Lateral view; Rt wrist radiograph; index exam; Siemens; image 56.0 mm wide: 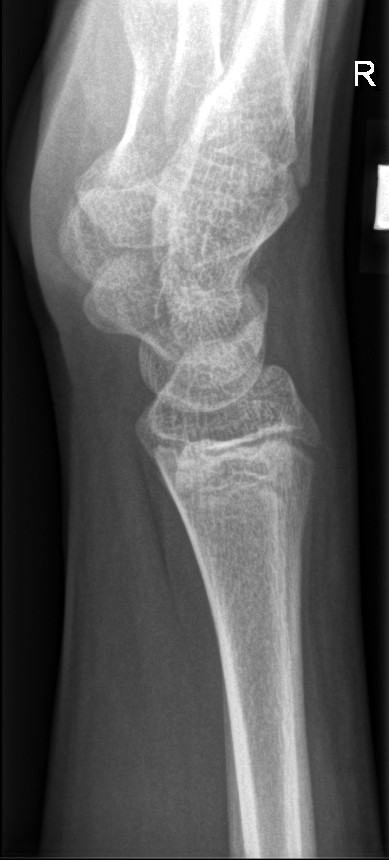 No fracture labeled.